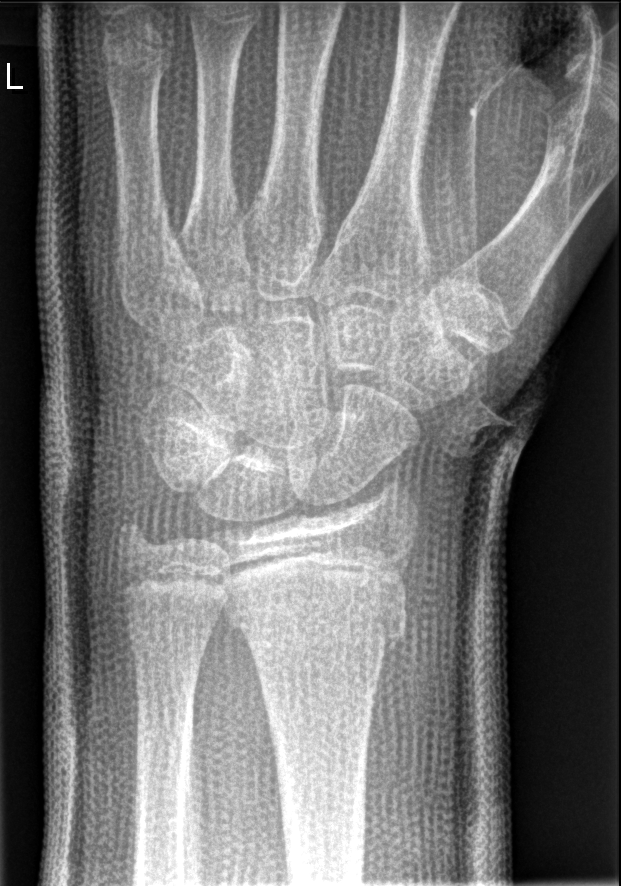 AP view; L pediatric wrist radiograph; pediatric patient (female, age 12.8); follow-up; acquired on Siemens
Fracture: 228 580 410 655. AO code 23r-M/3.1; 23u-E/7.